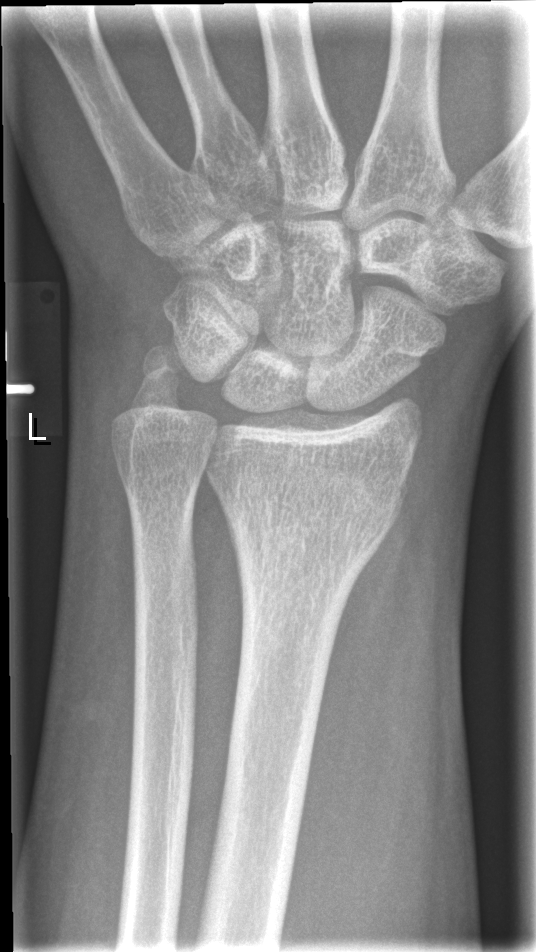
L pediatric wrist radiograph | PA | age 17.7 y, female | index exam —
Fx identified at <120,333>-<194,439>.
Osseous anomaly identified at <195,355>-<436,464>.